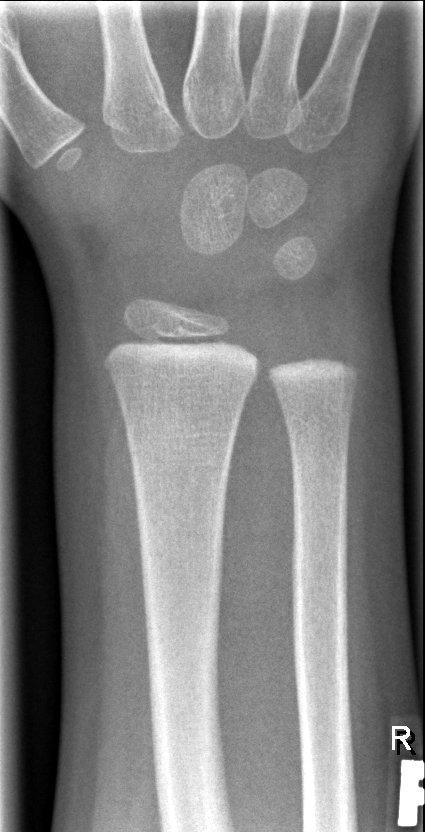
R pediatric wrist radiograph | AP view | 4.5y M
- Fracture present, though not clearly seen in this view.
- Fracture classified AO/OTA 23r-M/2.1.